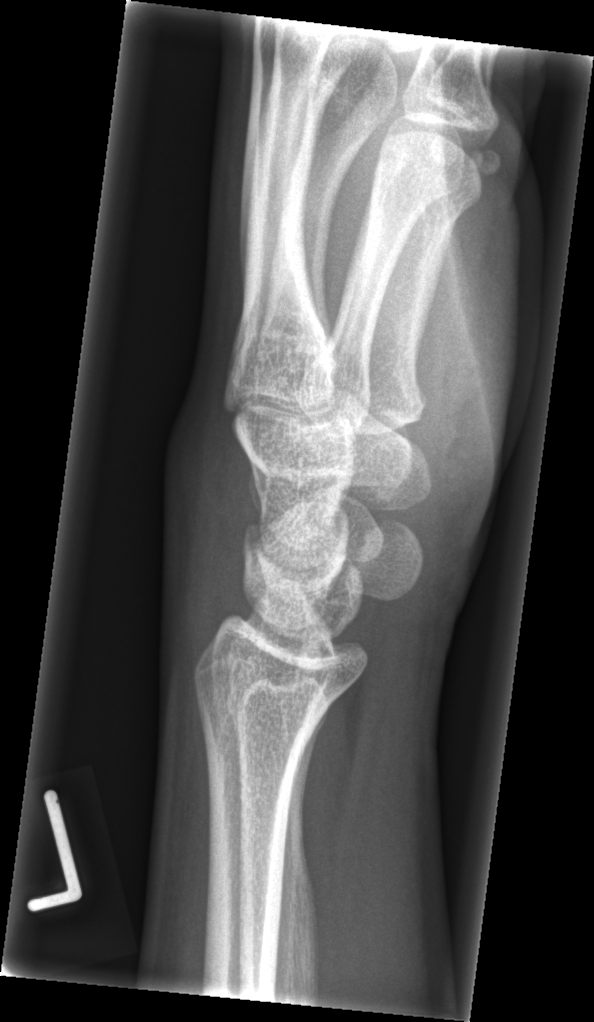

Left wrist X-ray, lateral view
(bounding boxes in image-pixel xyxy)
Soft-tissue swelling = 1 @ <155,395>-<254,654>
Fracture = none labeled